Lateral projection | right wrist XR | detector: Siemens: 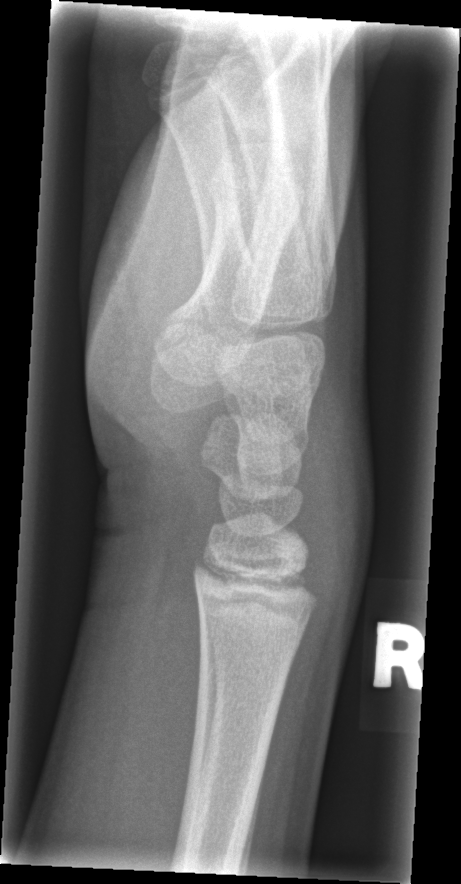

Fracture: none labeled